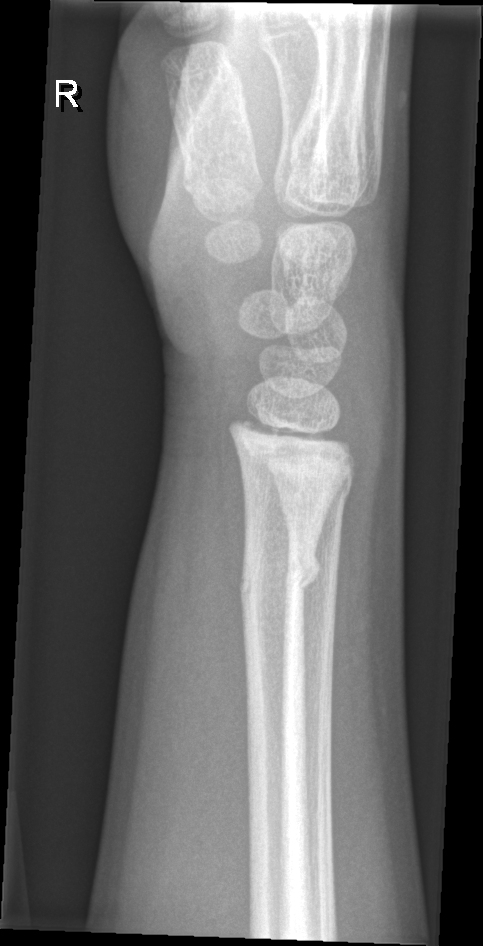 Right wrist radiograph, lat view:
Bone fracture identified at 235 540 325 601
  271 474 355 521.